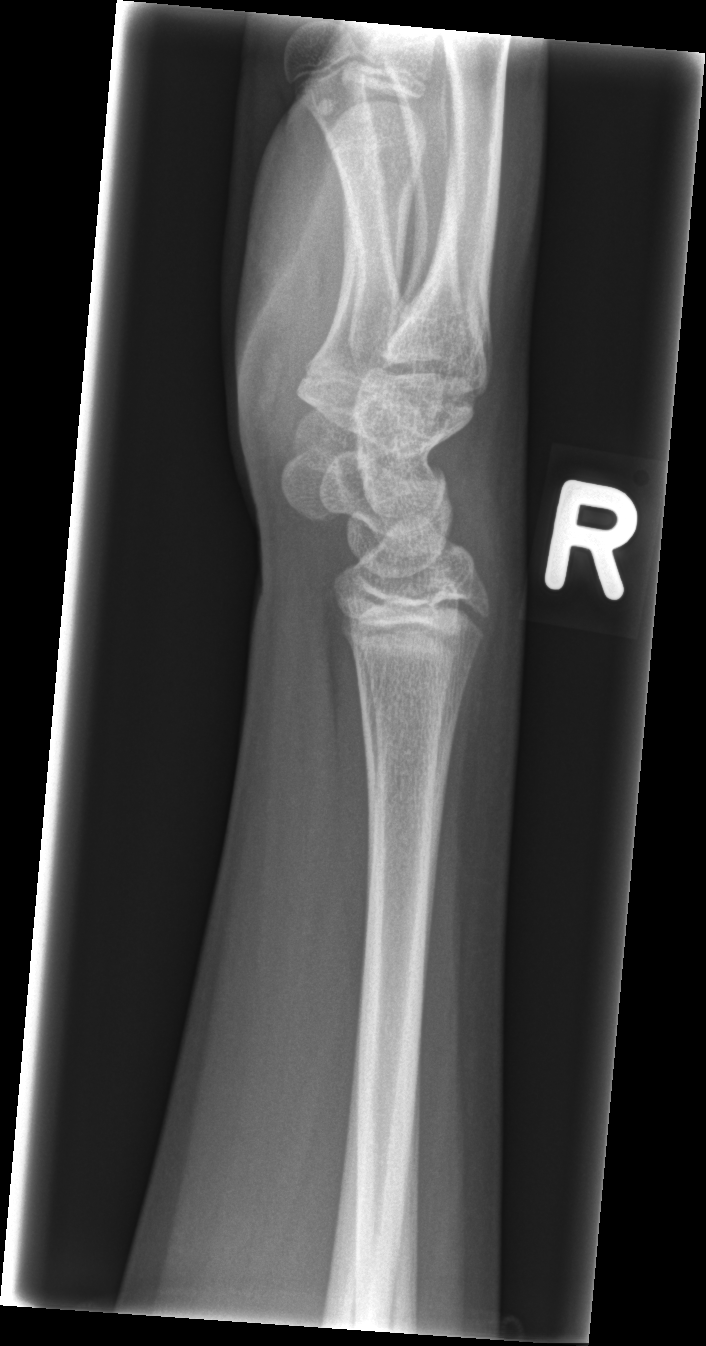

R pediatric wrist radiograph · lateral view · pediatric patient (female, age 11.5) · initial study · 706x1346
Fx: none.